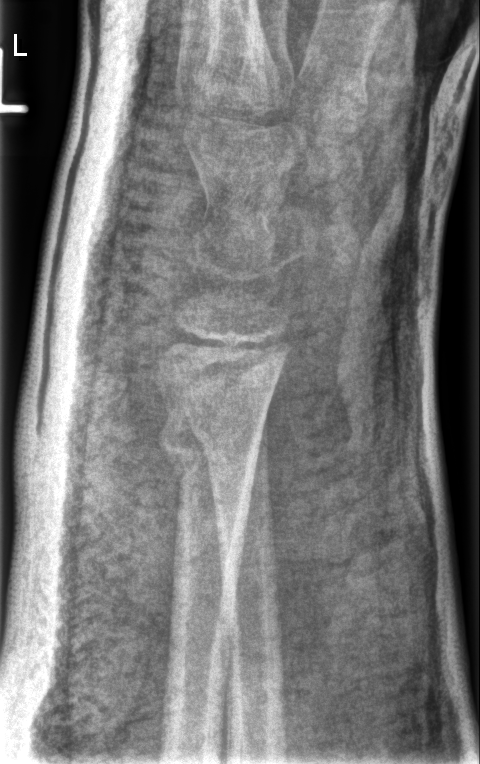 Lat projection | left wrist XR | cast present | 480x764
Q: AO code?
A: Fracture classified AO/OTA 23-M/2.1
Q: Locate any fractures.
A: One bone fracture at [154, 403, 260, 489]